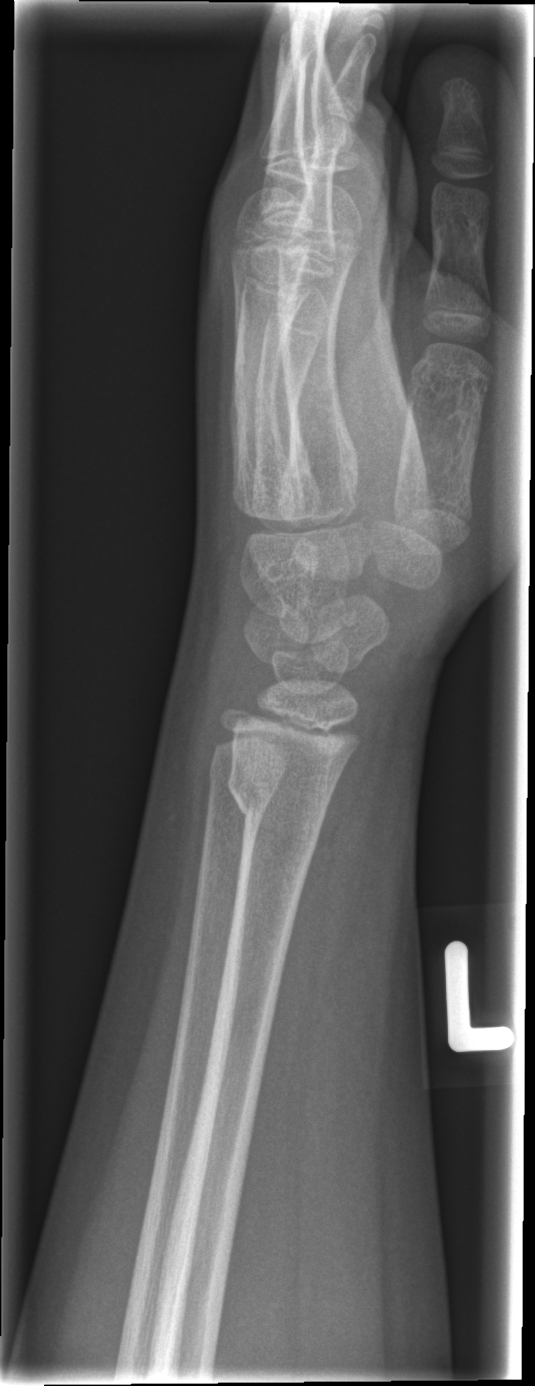 L pediatric wrist radiograph · lateral projection · index exam · detector: Siemens:
FINDINGS: (pixel coordinates, top-left origin, xyxy) AO/OTA classification: 23-M/2.1. Fx — <224,764>-<331,844>.